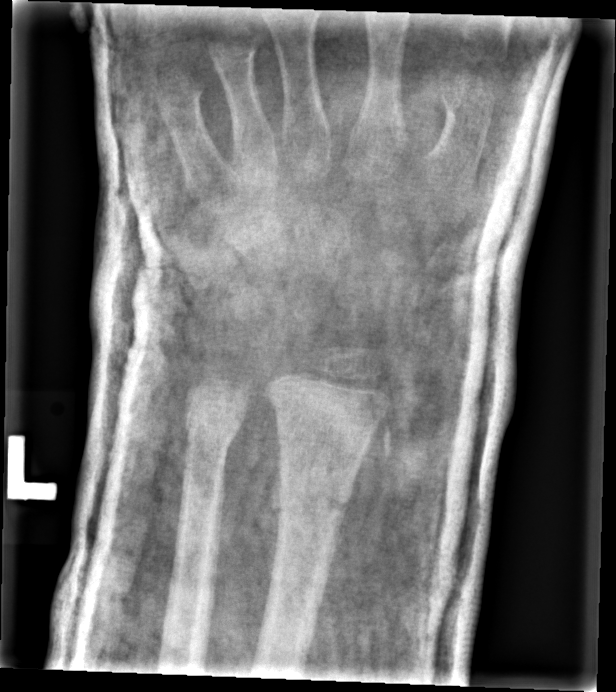
AP projection, Lt wrist plain film, pediatric patient (boy, age 3.3), cast present.
(bounding boxes in image-pixel xyxy)
fracture = (left=273, top=468, right=357, bottom=532) (left=181, top=415, right=238, bottom=468)
AO classification = 23r-M/3.1; 23u-M/2.1